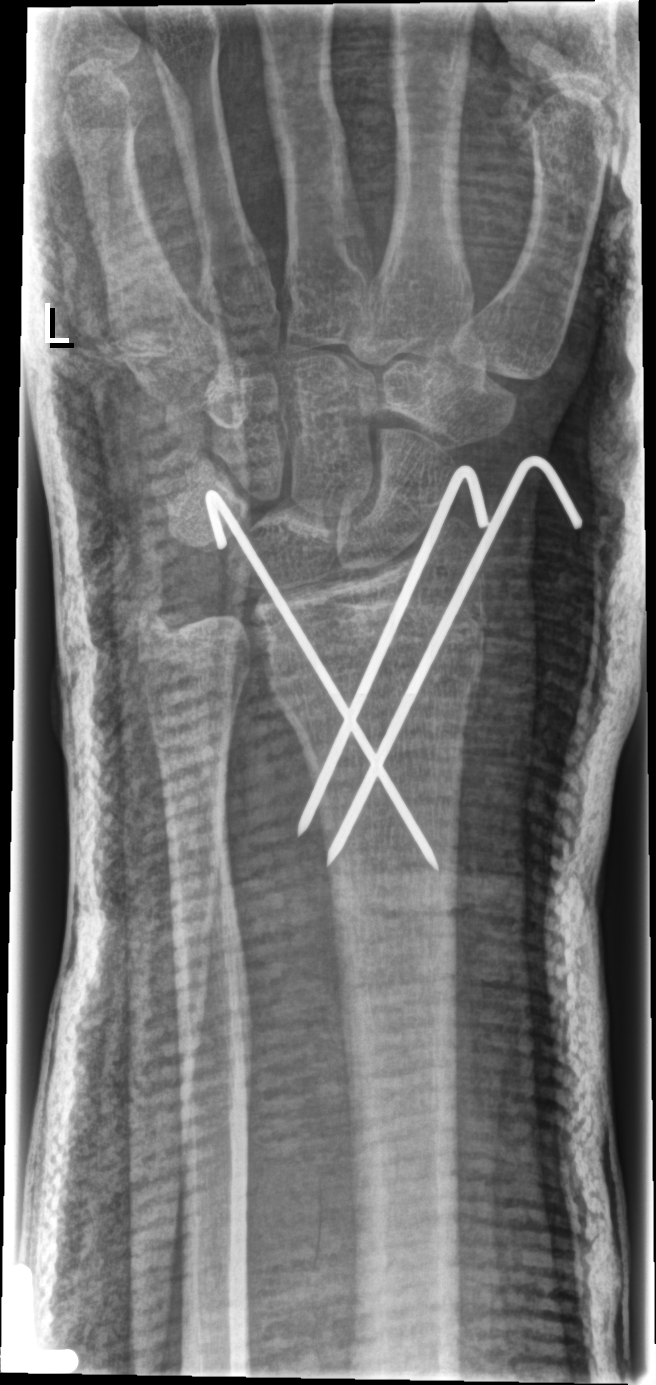 AP | Lt plain radiograph of the wrist | imaged through cast —
- Pixel coordinates, top-left origin, xyxy.
- AO code 23r-M/3.1.
- Metal: [x1=203, y1=454, x2=585, y2=874].
- Fx — [x1=270, y1=605, x2=493, y2=696].